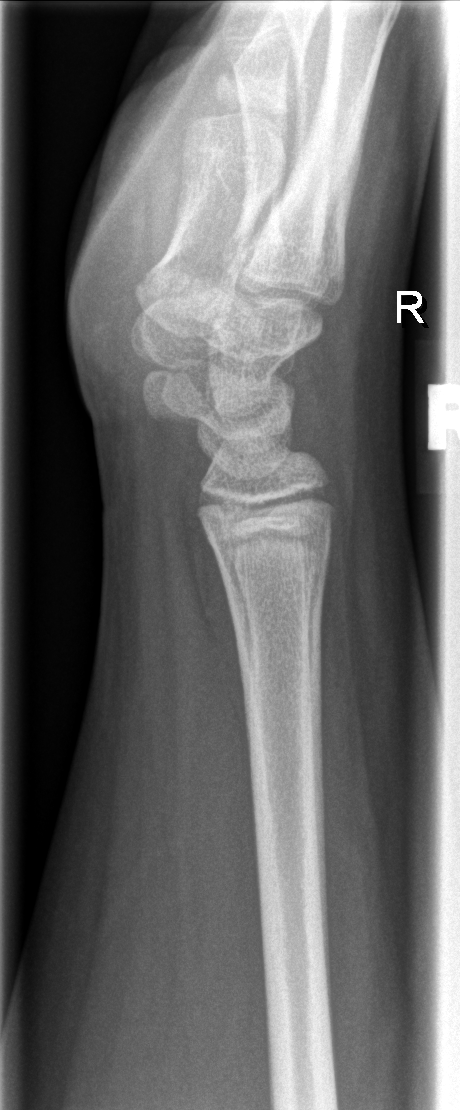

Lat view, R pediatric wrist radiograph, 10.3-year-old girl, acquired on Siemens, 66.2 mm image width:
Q: Any fracture seen?
A: Fracture: none labeled